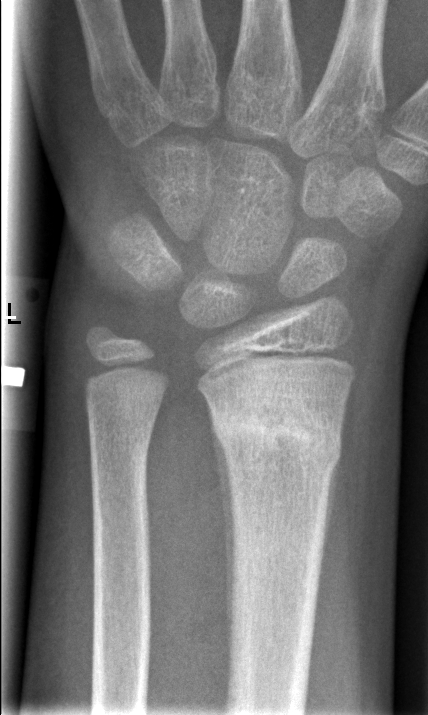
Lt wrist plain film | PA view | pediatric patient (girl, age 9) | 61.6 mm image width | 428 x 715 px:
periostealreaction: 2 @ 204 395 236 654; 319 448 342 569
fracture: 210 412 344 472